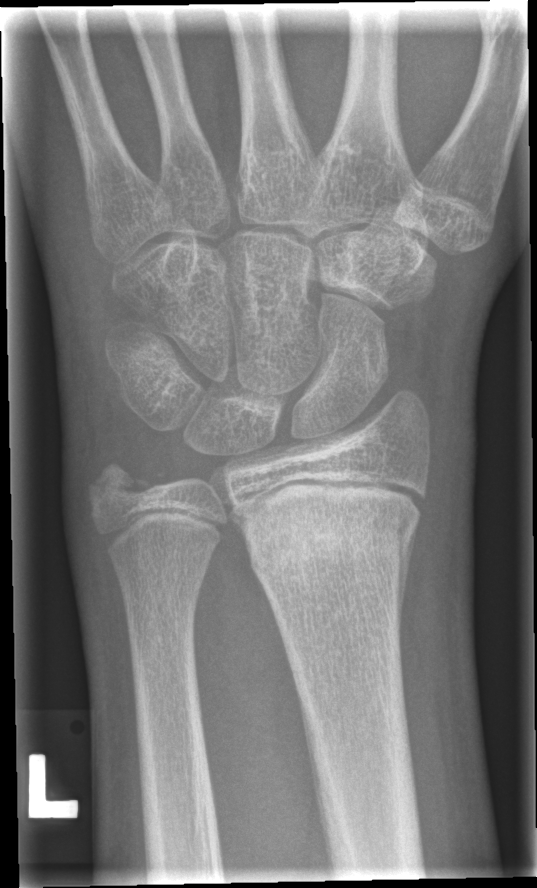
PA view | left plain radiograph of the wrist.
FINDINGS — Periosteal new bone identified at bbox(397, 516, 421, 646). Bone fracture: bbox(242, 505, 421, 582) bbox(81, 457, 173, 519). AO code 23r-M/3.1; 23u-E/7. Reduced bone mineral density.